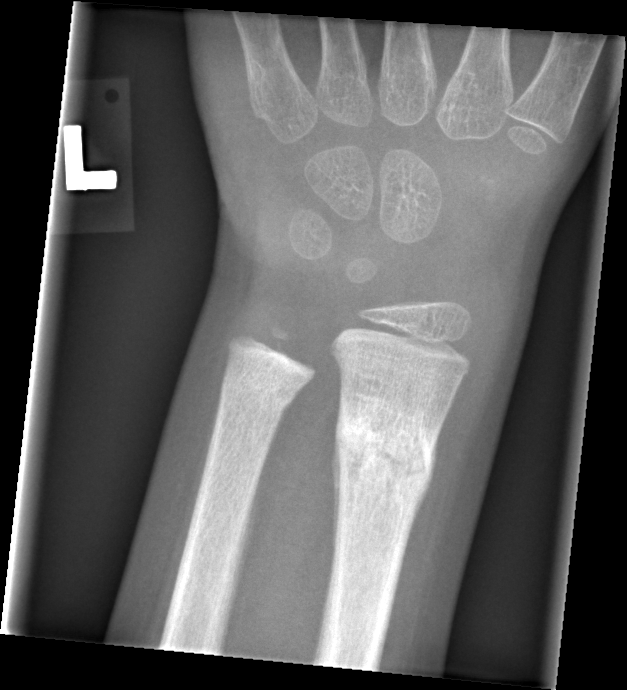 Posteroanterior projection, left plain radiograph of the wrist, 5.2y M, follow-up, image width 90.3 mm
* Bone fracture: bbox(330, 394, 441, 516); bbox(214, 358, 303, 420).
* Fracture classified AO/OTA 23-M/2.1.